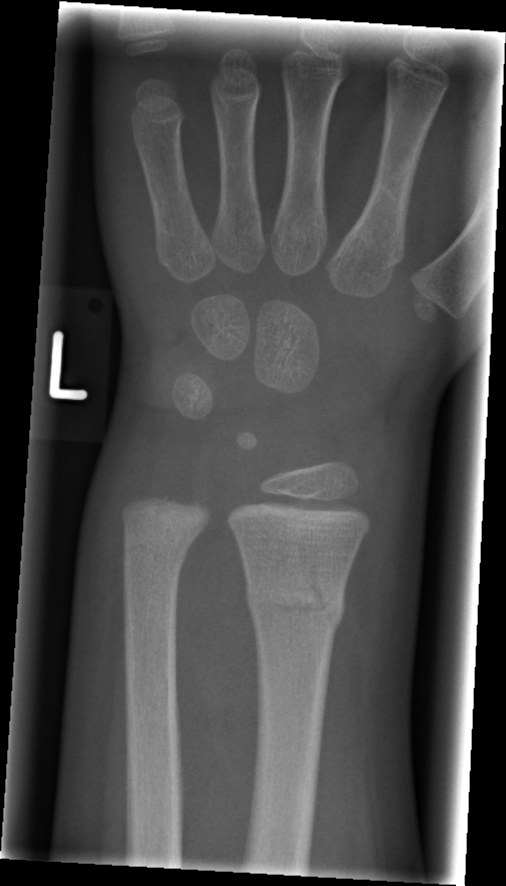
Left wrist XR, frontal projection, initial study, acquired on Siemens.
FINDINGS — Fx identified at 242 562 346 636.